L wrist XR, lateral view, pediatric patient (female, age 9) — 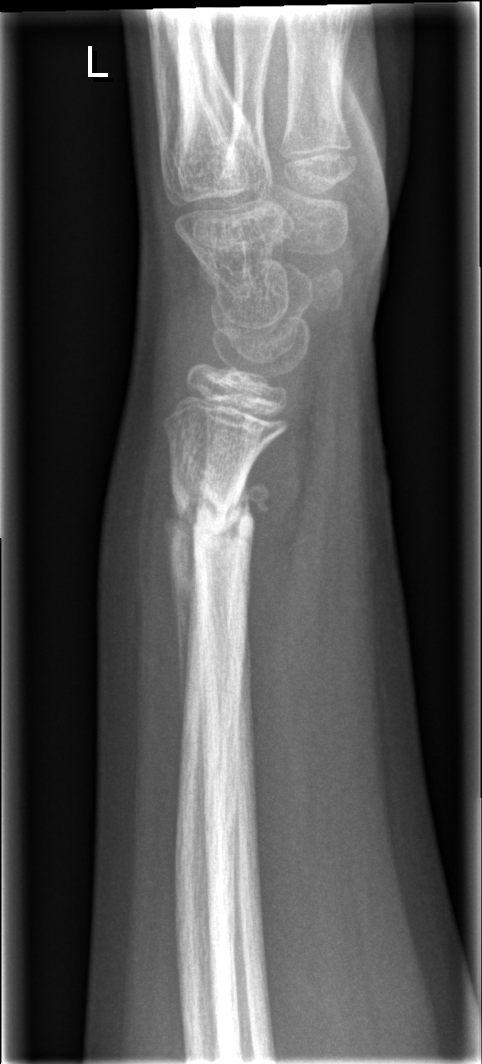 AO classification: 23-M/3.1
periosteal reaction: 2 @ bbox(160, 483, 202, 739) bbox(231, 480, 271, 532)
osteopenia: present
fracture: 1 @ bbox(165, 486, 262, 572)